Frontal; R wrist X-ray; imaged through cast: 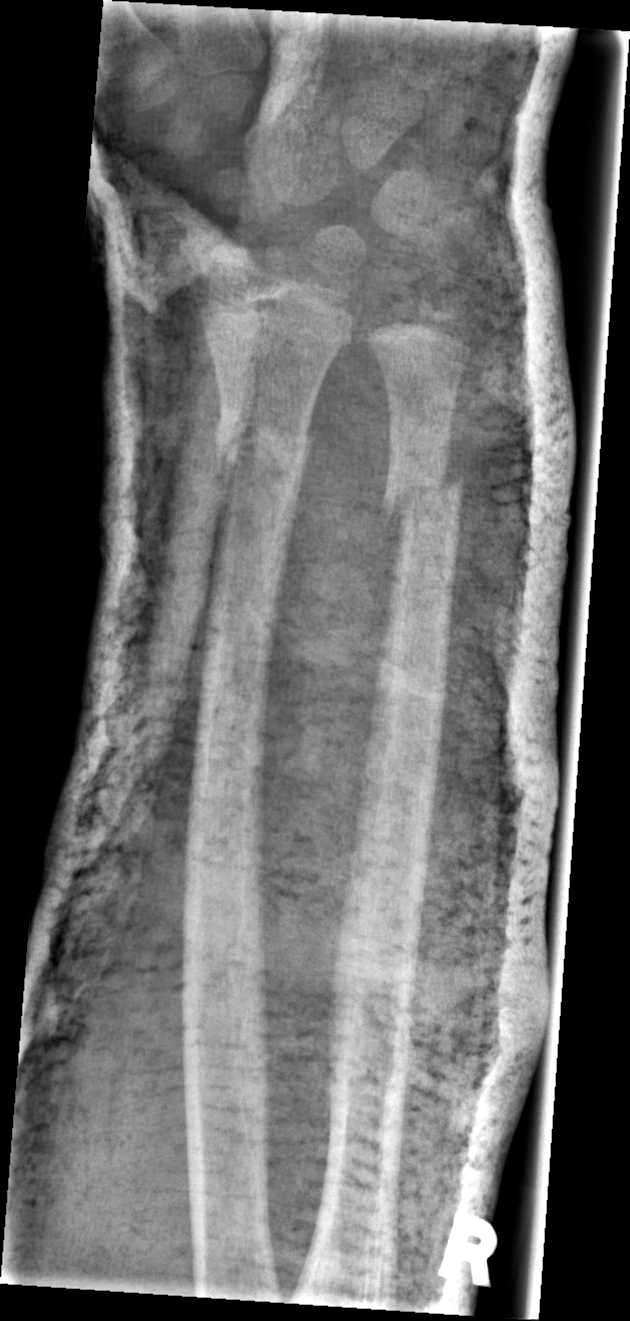
Fracture: bbox(197, 403, 322, 494) bbox(385, 456, 462, 531)